Right pediatric wrist radiograph, lat projection, pediatric patient (girl, age 14.7), presentation radiograph, 566 x 1120 px — 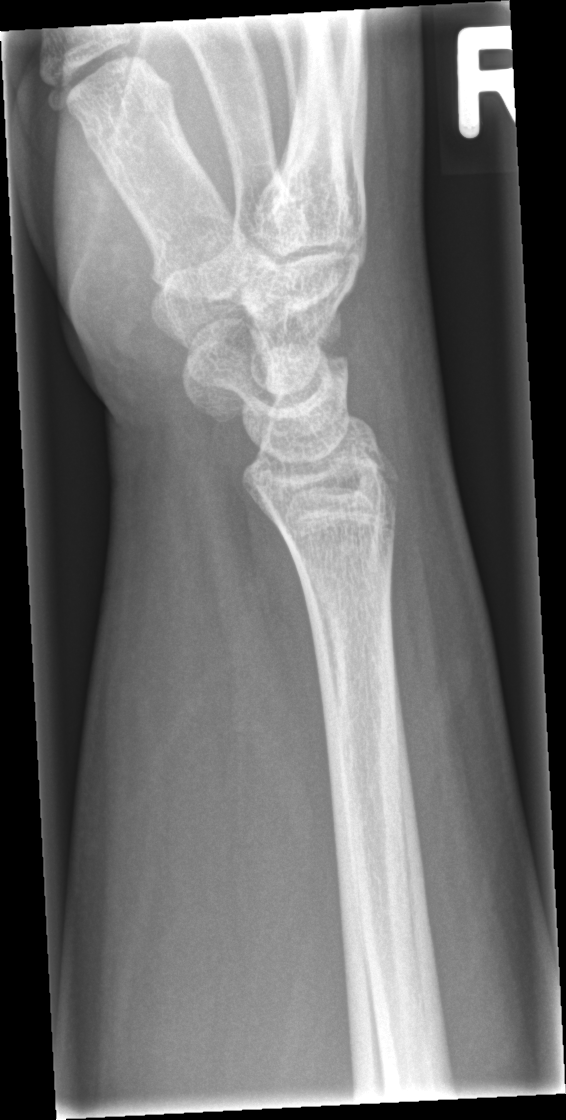
{
  "fracture": "none labeled"
}